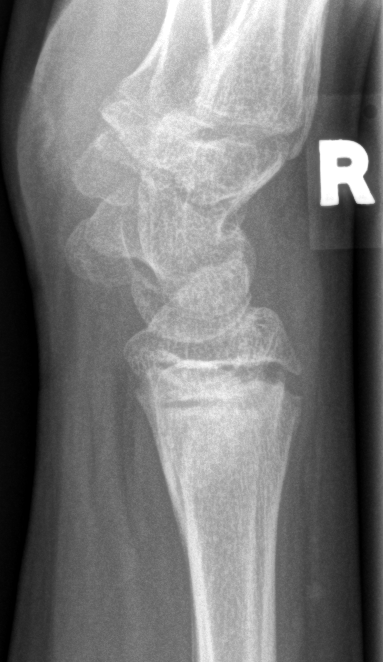
Lat, right wrist plain film, age 12.9 y, male, detector: Siemens.
* Bounding boxes in image-pixel xyxy.
* One fracture at [127, 350, 308, 547].
* Fracture classified AO/OTA 23r-M/3.1.